Lat projection; Rt wrist radiograph; 10.7y F; subsequent exam; cast present; acquired on Siemens; image size 530x728 —

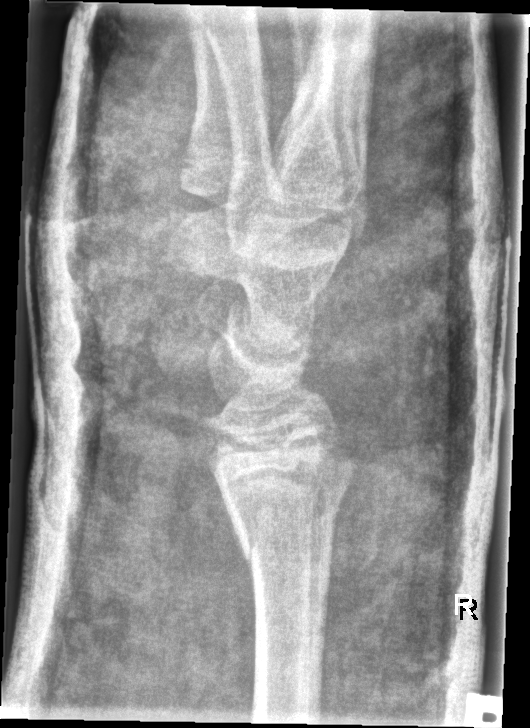 Q: Fracture present?
A: Bone fracture — [238, 489, 345, 573]